Right wrist plain film · lateral projection · pediatric patient (male, age 7) · follow-up study · cast in situ —

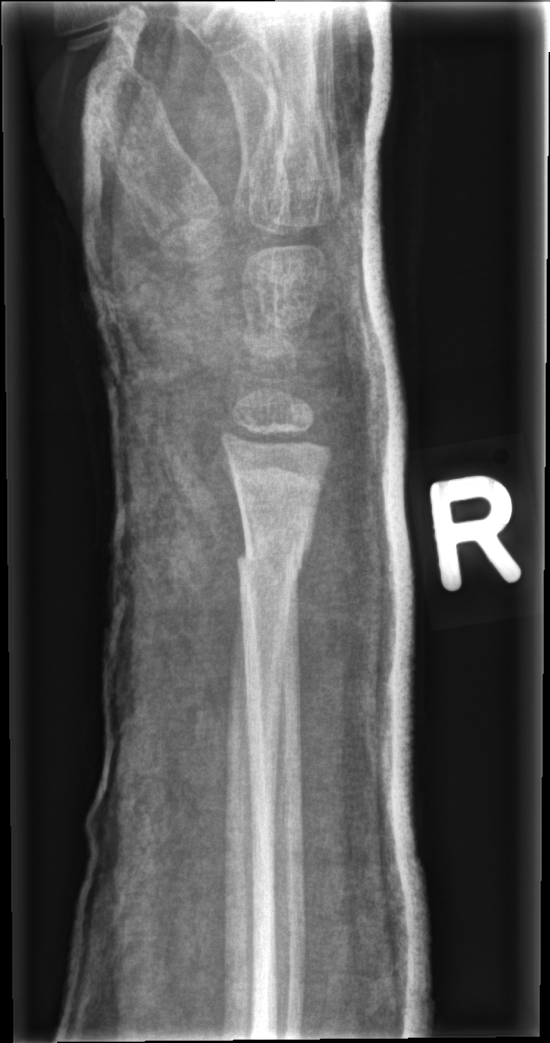 Pixel coordinates, top-left origin, xyxy. AO/OTA classification: 23-M/3.1. Fracture: [234, 517, 312, 592].